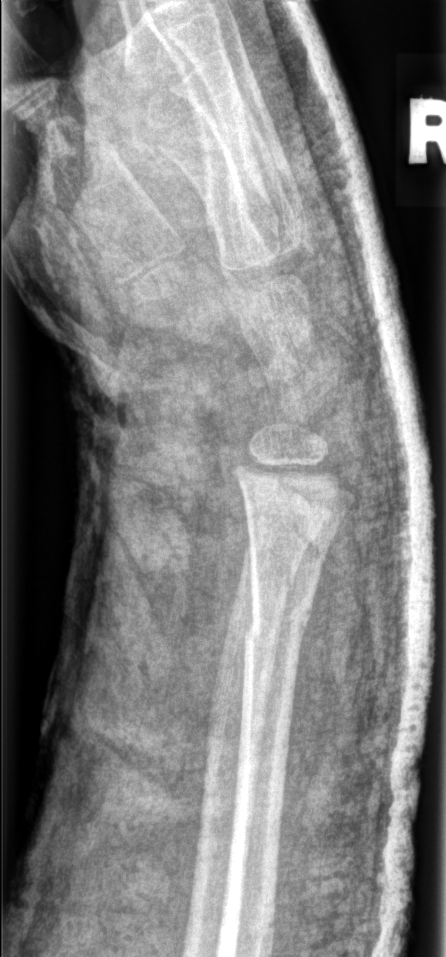
Right wrist XR | lateral projection | in cast
(bounding boxes in image-pixel xyxy)
bone fracture: [x1=240, y1=502, x2=332, y2=572]; [x1=239, y1=604, x2=316, y2=659]